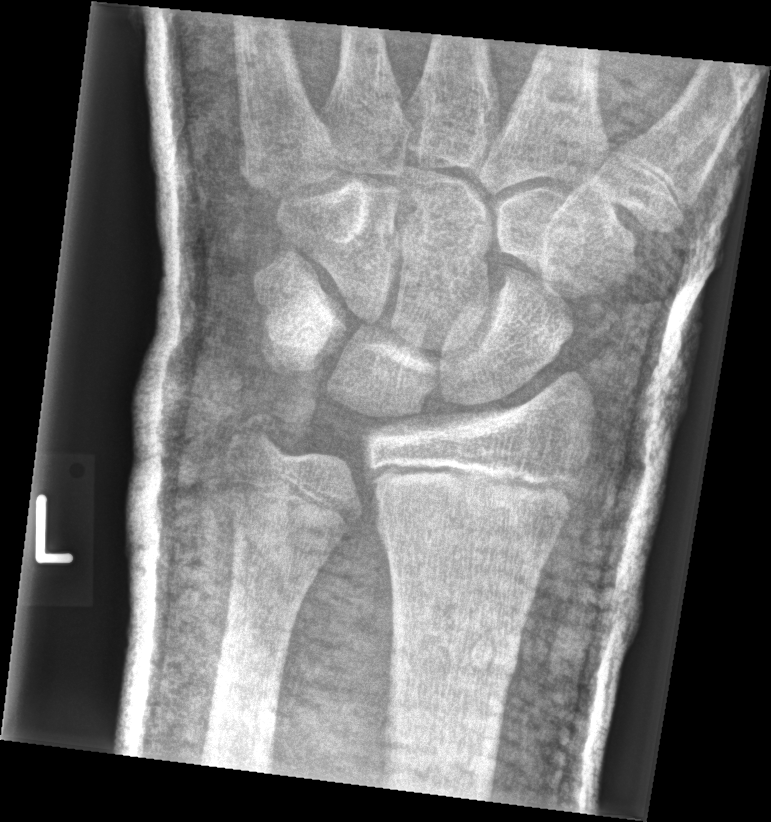 Lt wrist radiograph, PA/AP view, pediatric patient (boy, age 13.8), follow-up.
• Bone fracture identified at [x1=385, y1=614, x2=526, y2=702]; [x1=225, y1=409, x2=287, y2=463].
• AO/OTA classification: 23r-M/3.1; 23u-E/7.